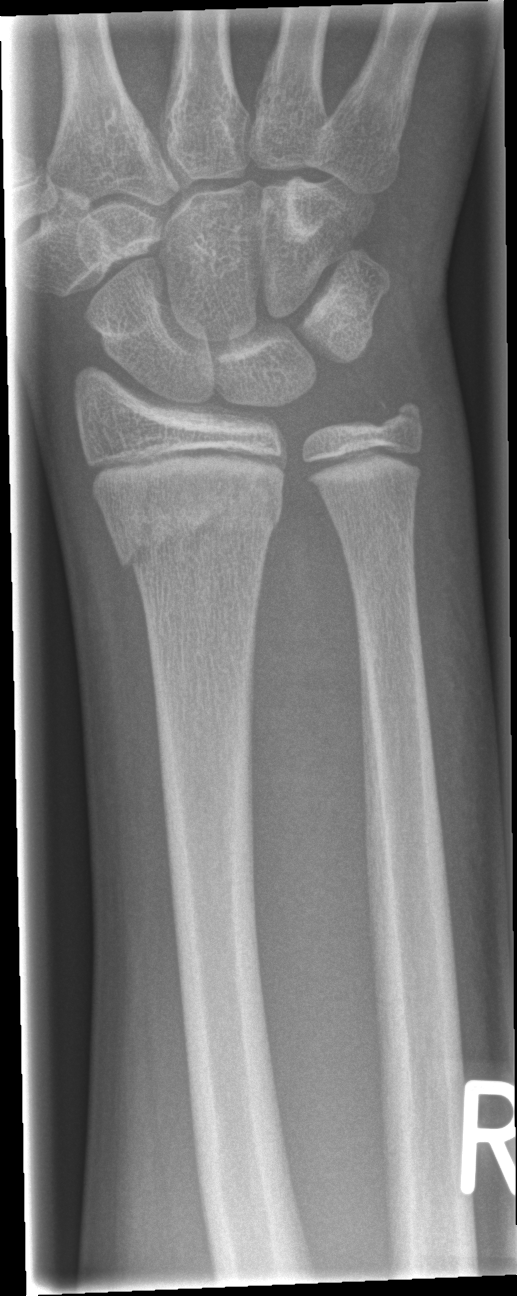 Right wrist plain film · frontal projection.
• Boxes as x1,y1,x2,y2 (top-left / bottom-right, pixel units).
• AO/OTA classification: 23r-M/3.1; 23u-E/7.
• Two fractures at <102,477>-<286,578>; <364,387>-<430,444>.